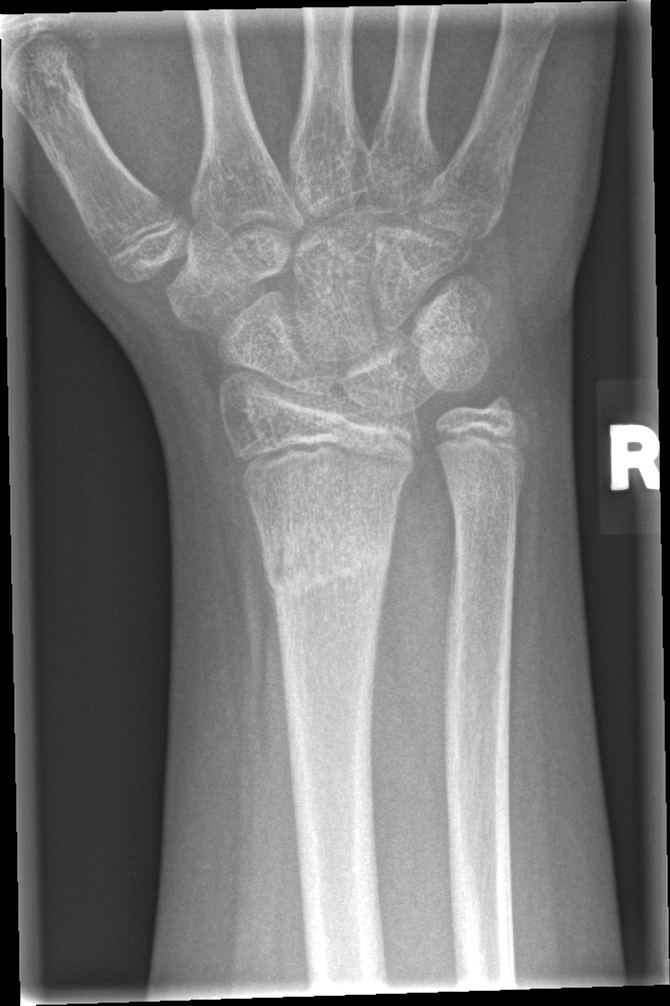 Frontal projection; right wrist plain film; Siemens —
(bounding boxes in image-pixel xyxy)
Q: AO code?
A: Fracture classified AO/OTA 23r-M/3.1
Q: Locate any fractures.
A: Fracture: (left=255, top=503, right=396, bottom=614)